Lateral projection | left wrist X-ray | index exam —

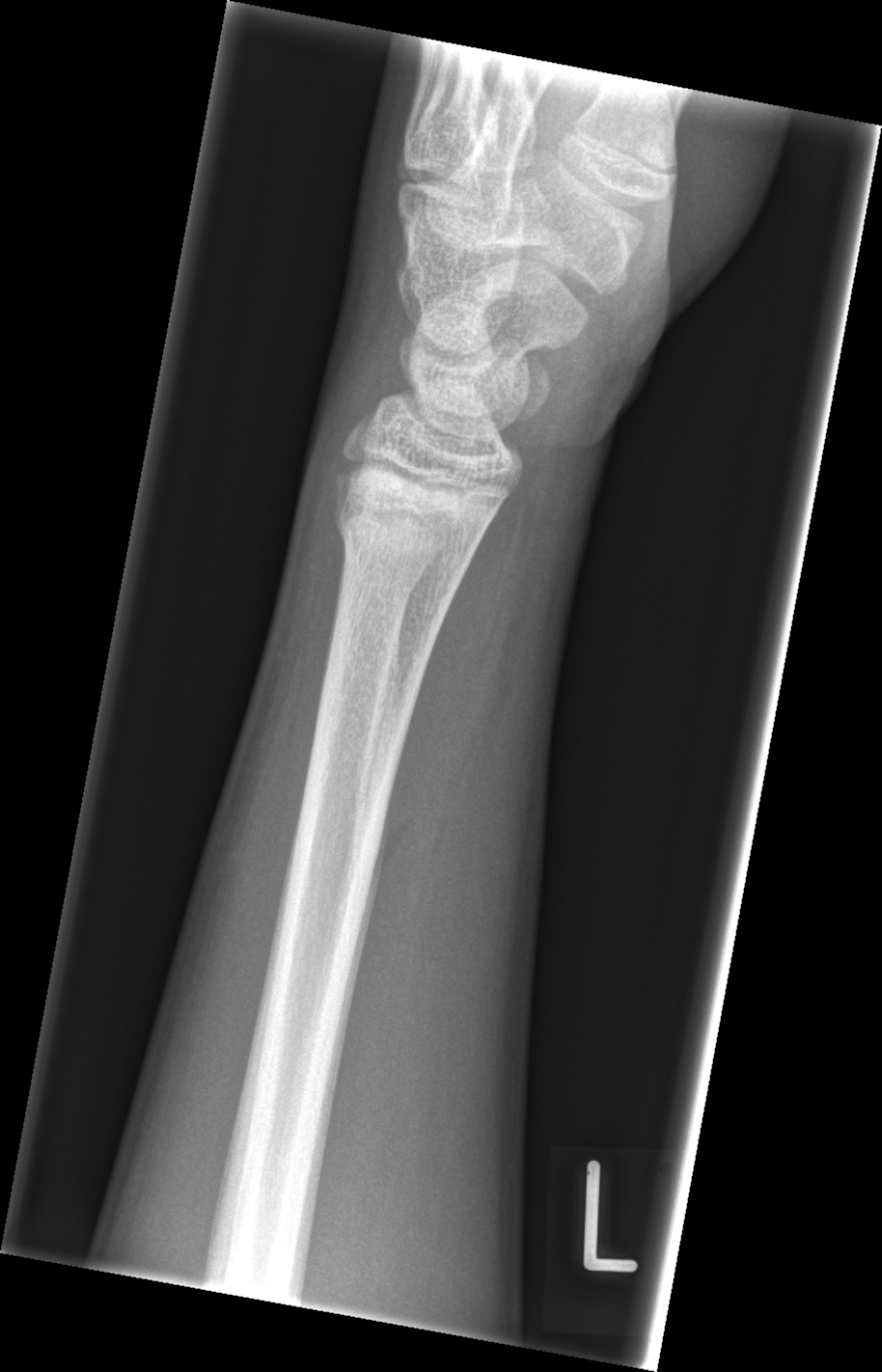
{"pronatorsign": "bbox(389, 500, 518, 852)", "fracture": "1 @ bbox(331, 485, 488, 579)"}